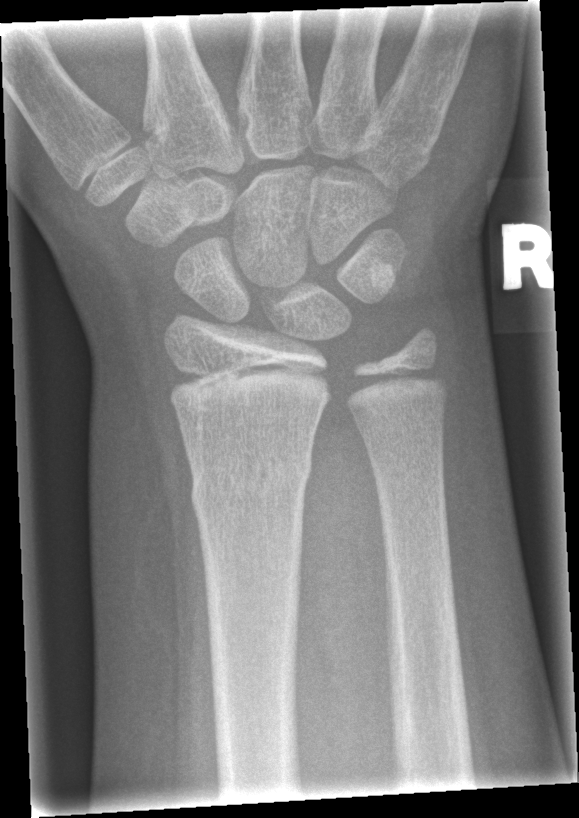 Rt pediatric wrist radiograph | PA/AP view | 579 x 818 px:
FINDINGS: Bone fracture: 189 451 313 517.